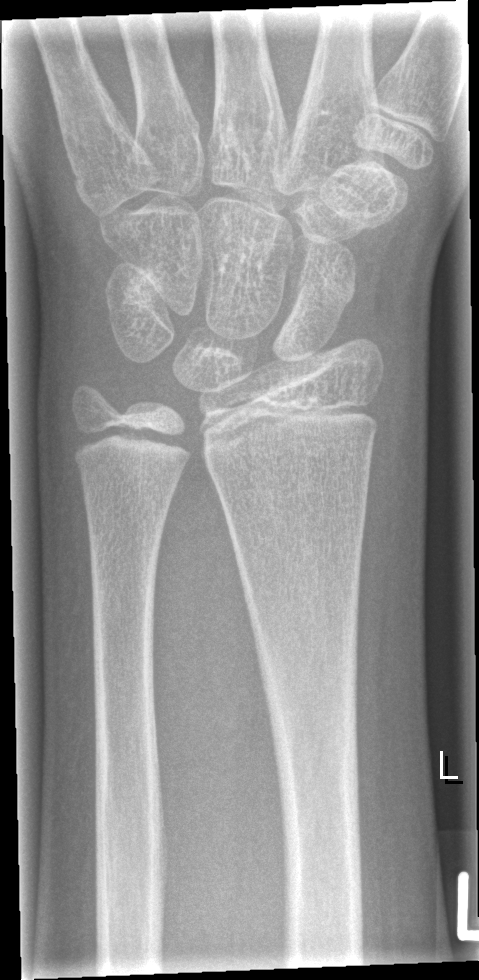

Lt wrist plain film · acquired on Siemens —
Q: Locate any fractures.
A: Fx: none